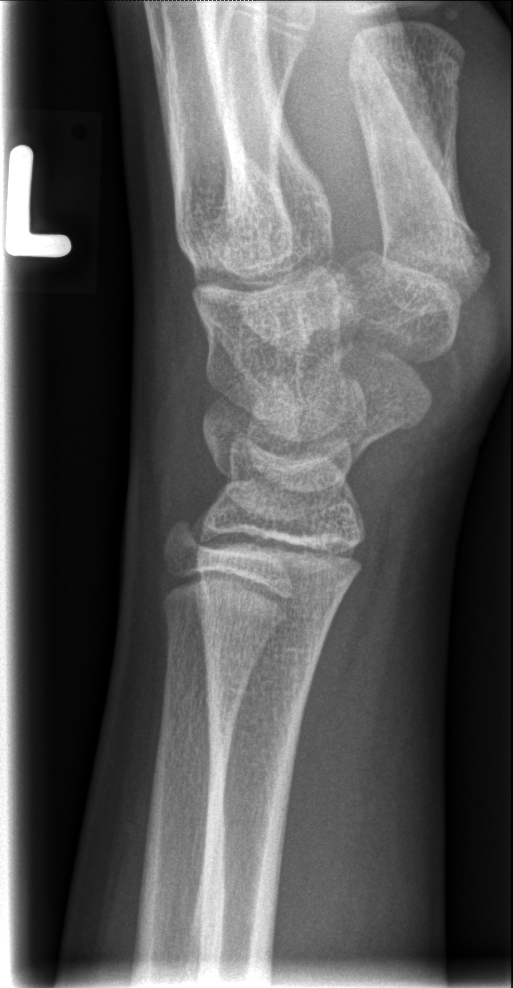 Left wrist plain film · lateral view · pediatric patient (boy, age 12.6) · image size 513x988 —
Fracture: none labeled.